Rt plain radiograph of the wrist · PA/AP · pediatric patient (girl, age 16.9) · index exam · 562x912 — 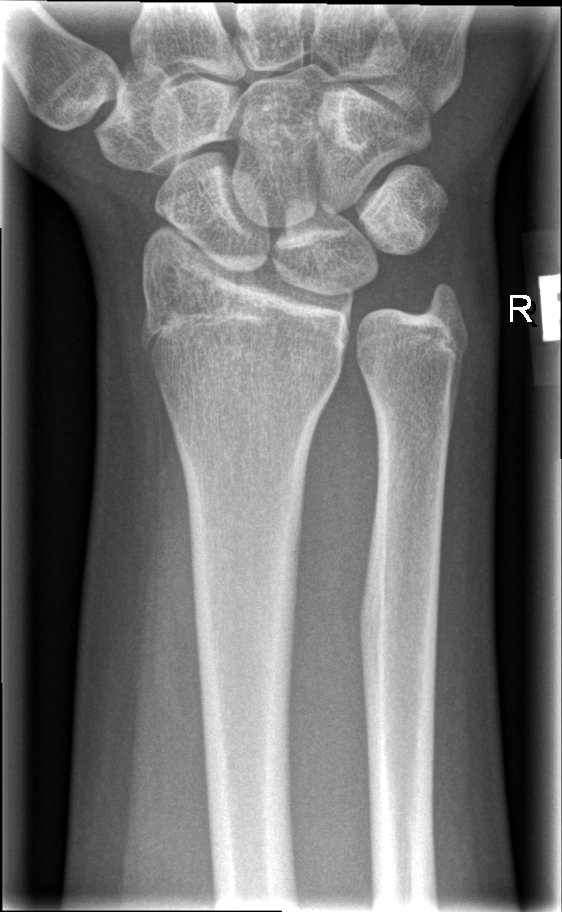

Findings: Fx: none.